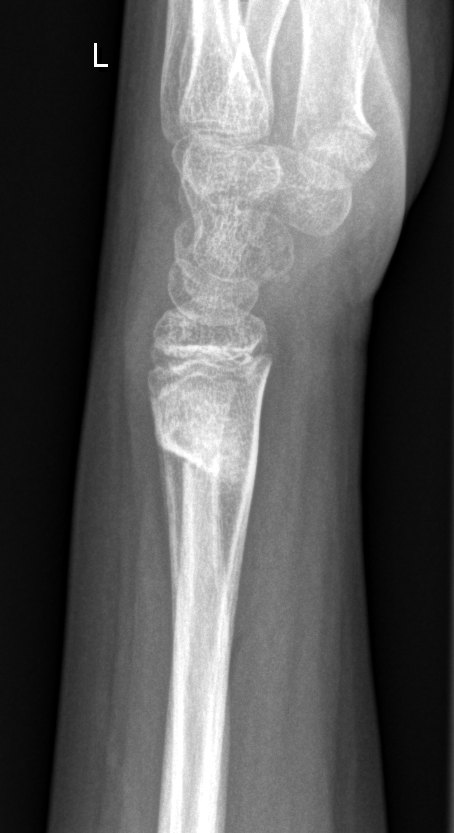

Lateral · L pediatric wrist radiograph · boy, 11.8 yo · Siemens.
Findings: AO code 23r-M/3.1; 23u-E/7. Reduced bone mineral density. Fracture: (left=148, top=397, right=260, bottom=501).